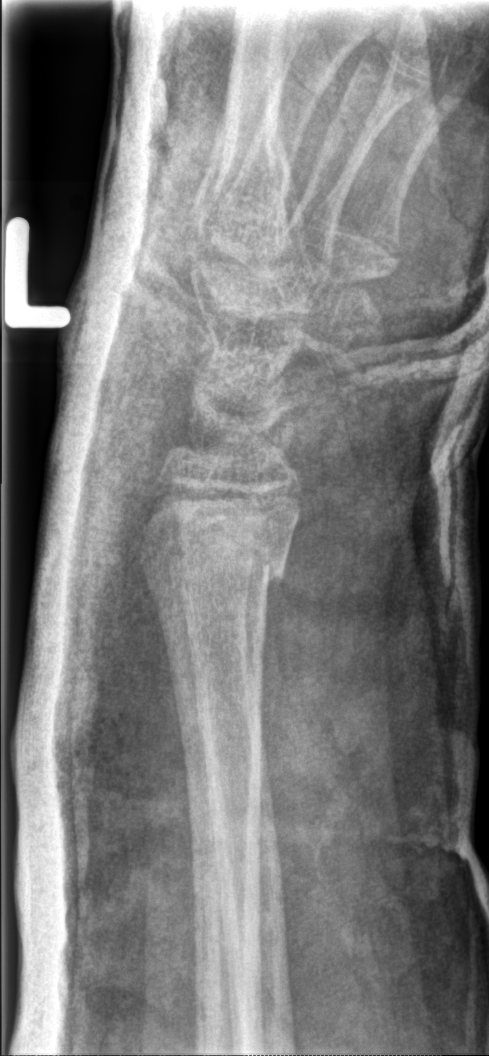
Lateral projection; L wrist XR; 15-year-old boy; Siemens; 489 by 1056 pixels:
AO code 23r-M/3.1.
Fracture identified at [x1=132, y1=508, x2=297, y2=591].